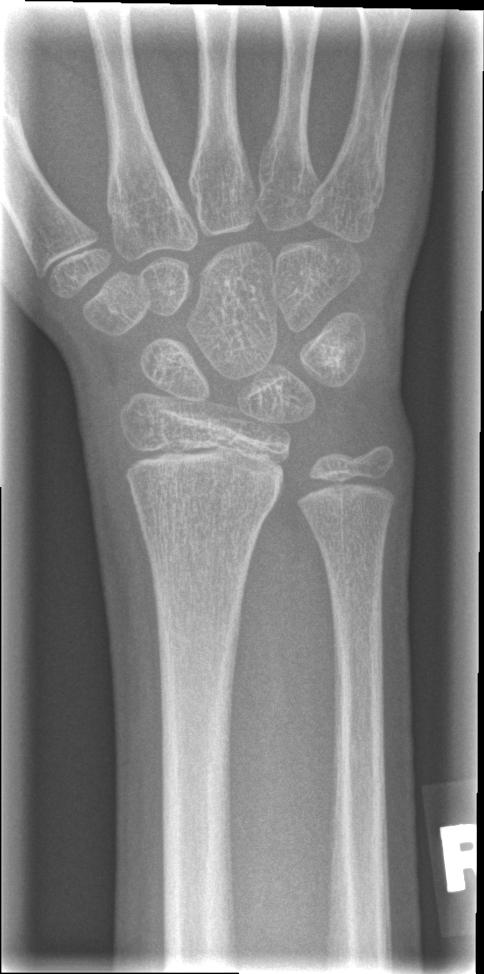 AP, R wrist radiograph, 10.5-year-old female —
- AO/OTA classification: 23r-M/2.1.
- Fx: present but not clearly seen in this view.